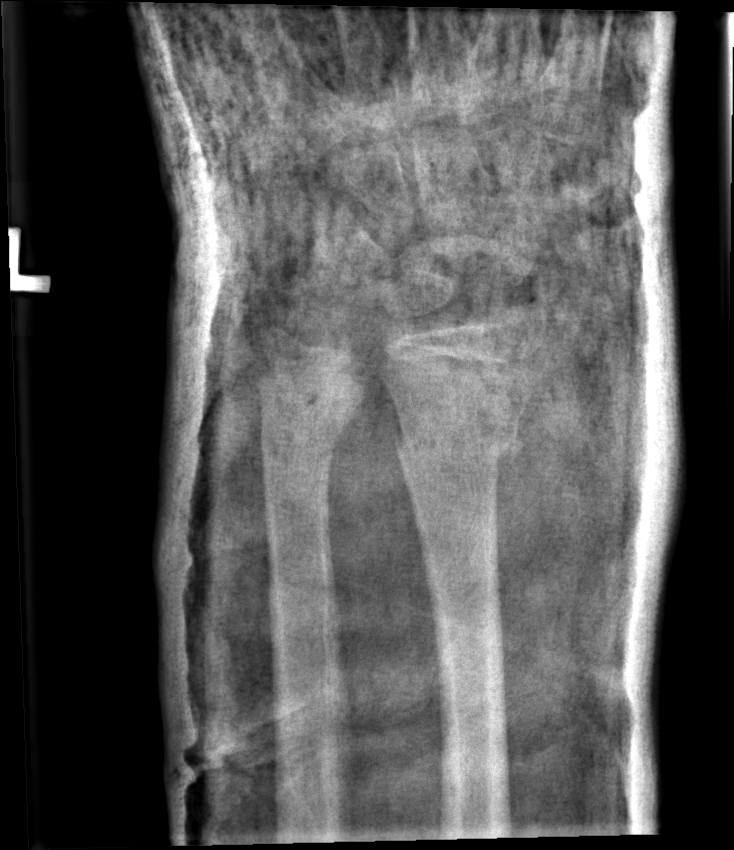
Frontal projection · Lt wrist plain film · female, 8 yo · in cast
  fracture: 2 @ <390,405>-<525,476>, <255,408>-<350,467>